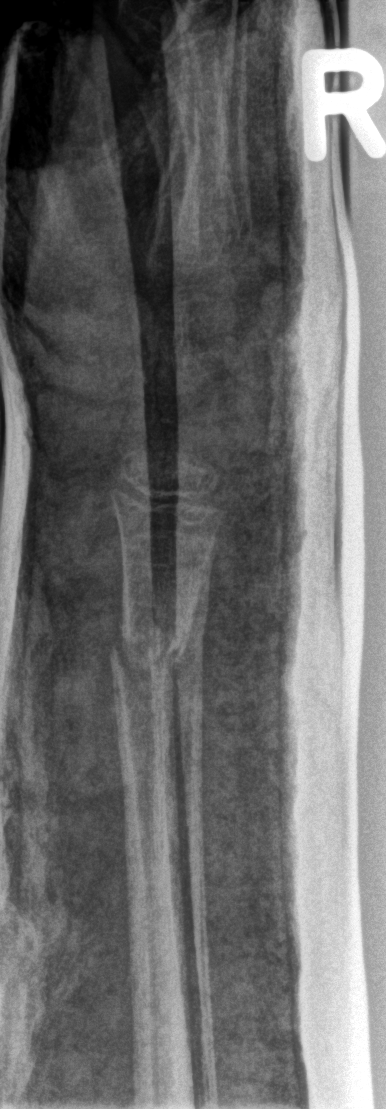

R wrist plain film, lateral, in cast, acquired on Siemens, 386x1109 —
Boxes as x1,y1,x2,y2 (top-left / bottom-right, pixel units). One fracture at 107,626,186,685. Fracture classified AO/OTA 23-M/3.1.